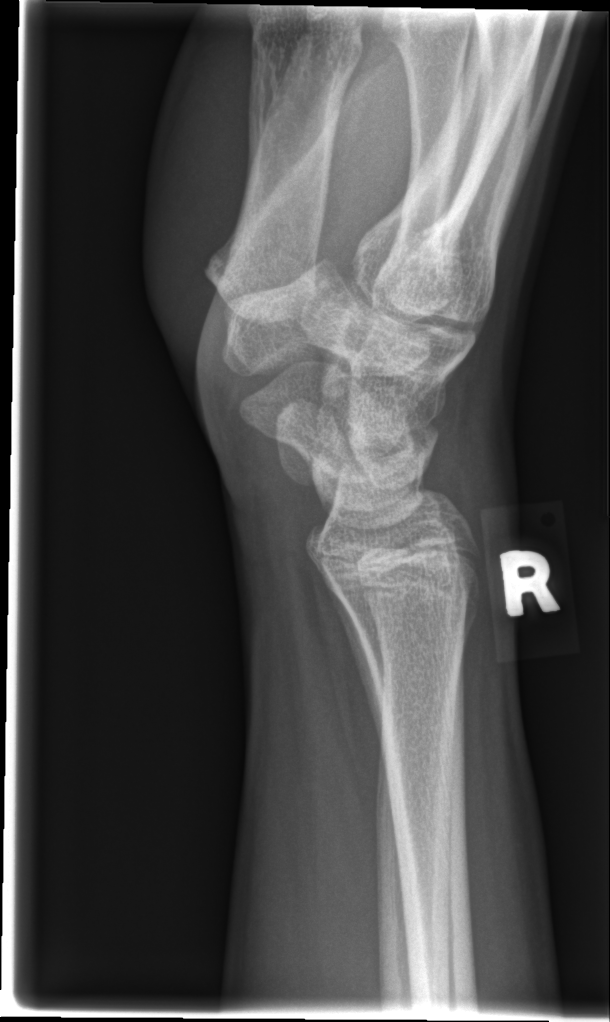

Lateral view · right wrist radiograph · image width 87.8 mm.
FINDINGS — Fx: none.